Lt plain radiograph of the wrist | lat projection | 6.5-year-old boy | index exam — 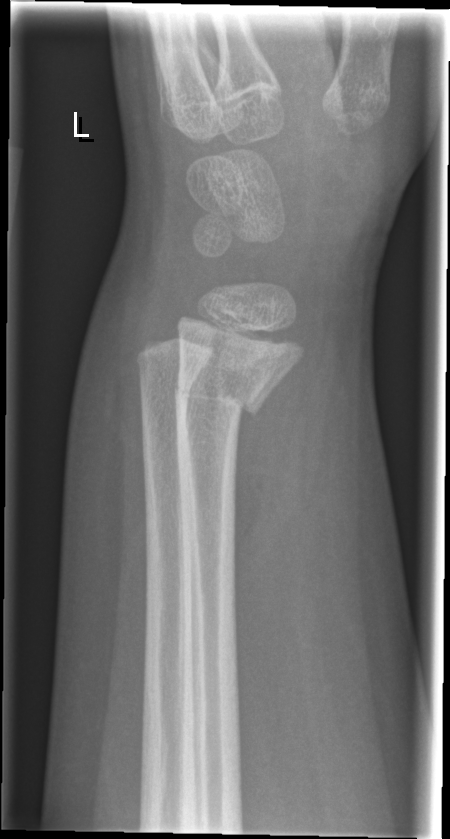
Bone fracture identified at [169, 366, 276, 428]. AO/OTA classification: 23r-M/3.1.